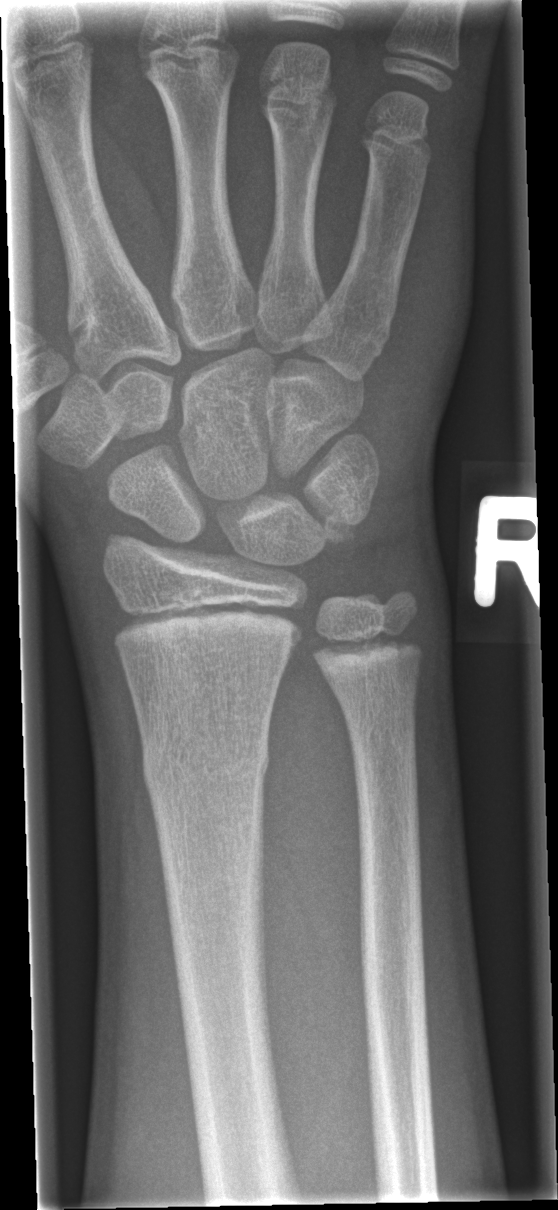 AP view | right wrist plain radiograph of the wrist.
Coordinates are [x1, y1, x2, y2] in image pixels.
AO/OTA classification: 23r-M/2.1.
Fx identified at 137,729,272,792.